Lateral projection · left wrist plain film. 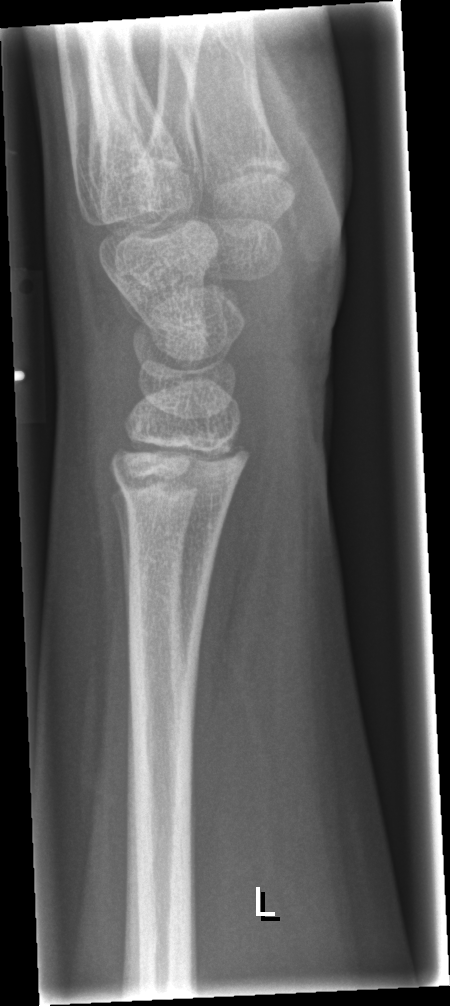 Fracture — bbox(112, 461, 239, 523).